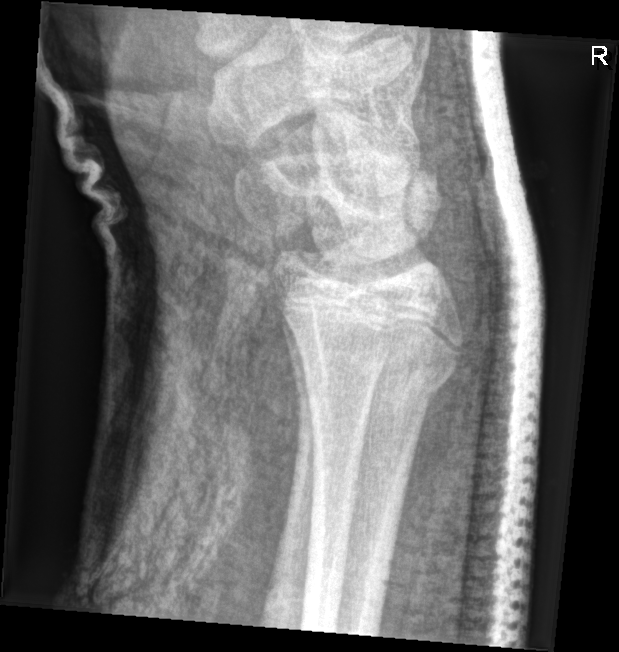

Lat, right wrist plain film, boy, 14.6 yo, subsequent exam —
* Bone fracture — <288,347>-<458,410>.
* AO code 23r-M/3.1.